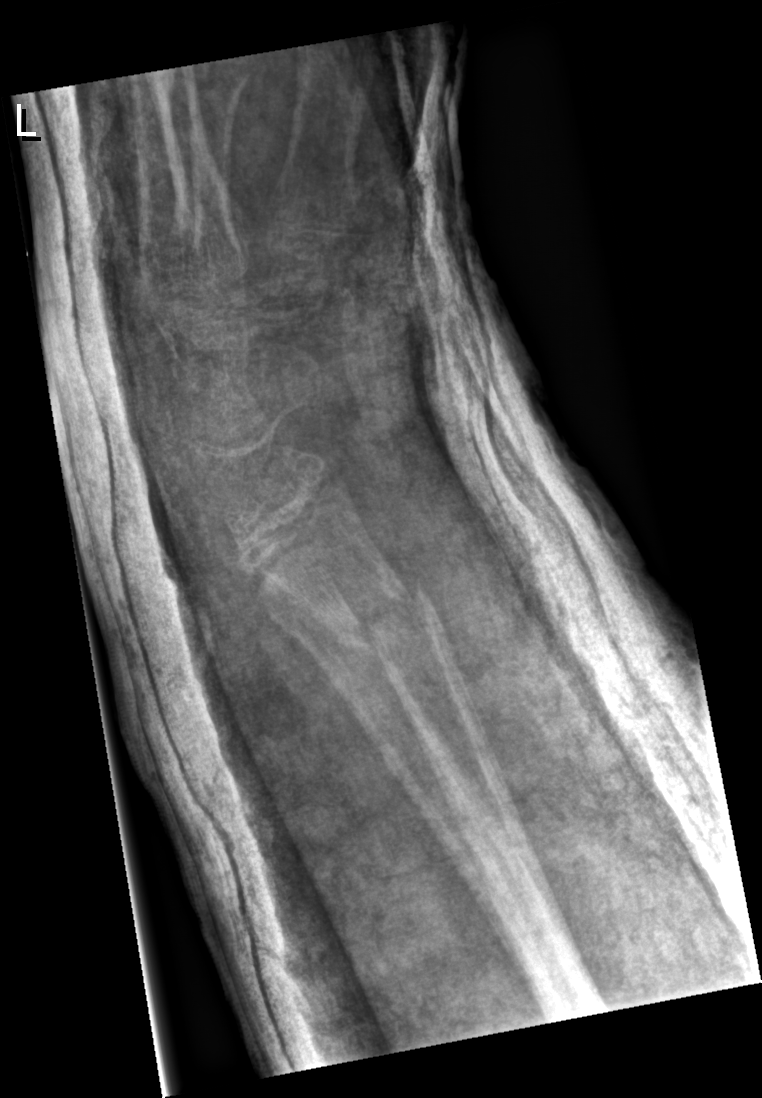
Lat projection; Lt plain radiograph of the wrist; 10.1-year-old female; follow-up study; imaged through cast; detector: Siemens; image size 762x1098
(coordinates are [x1, y1, x2, y2] in image pixels)
Bone fracture: 1 @ <335,571>-<446,673>
AO classification: 23r-M/3.1